Lat projection · L wrist X-ray. 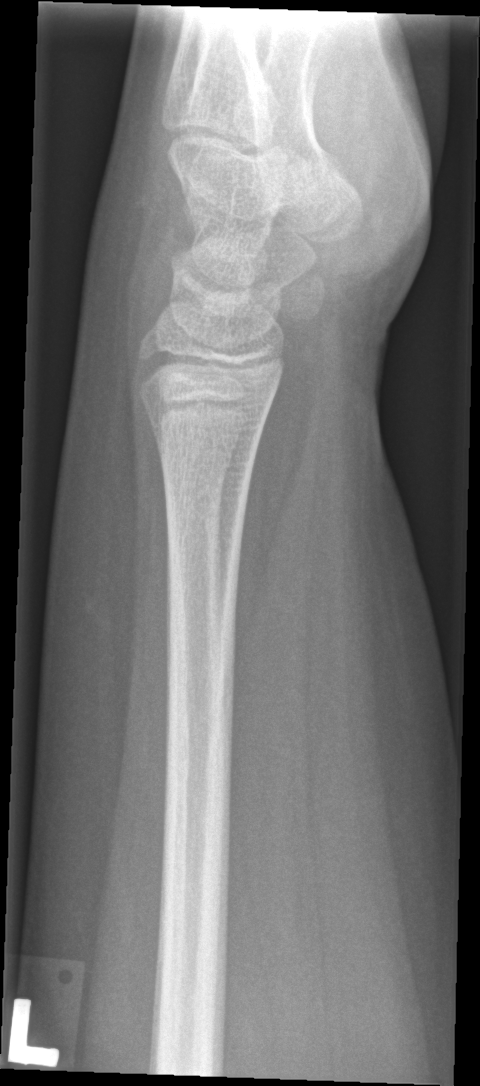
Q: Any fracture seen?
A: Fx: none